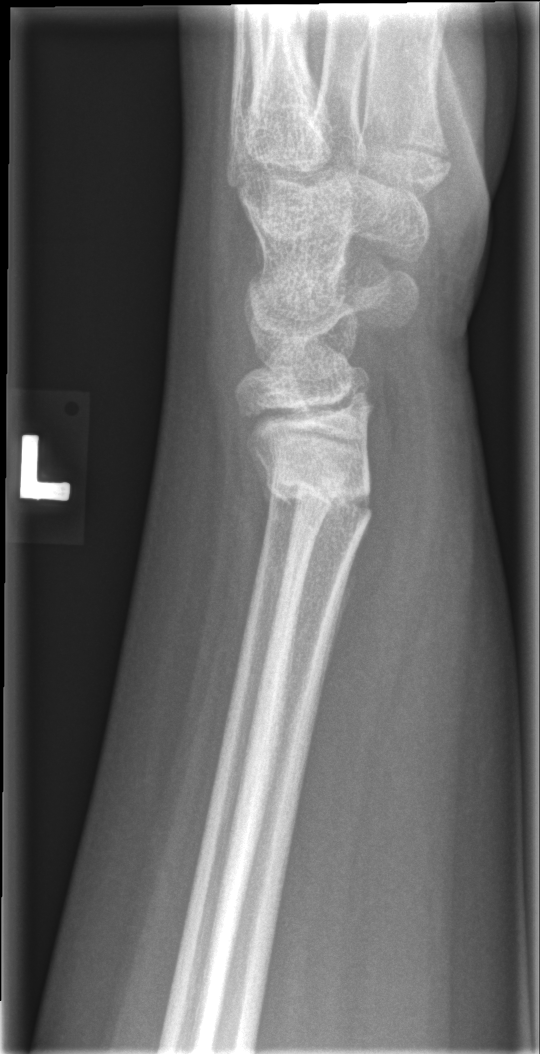

Lat projection, Lt plain radiograph of the wrist, 10.1-year-old female, follow-up —
Q: Bone density?
A: Osteopenic
Q: Is there a fracture?
A: Fx identified at 263 457 374 532